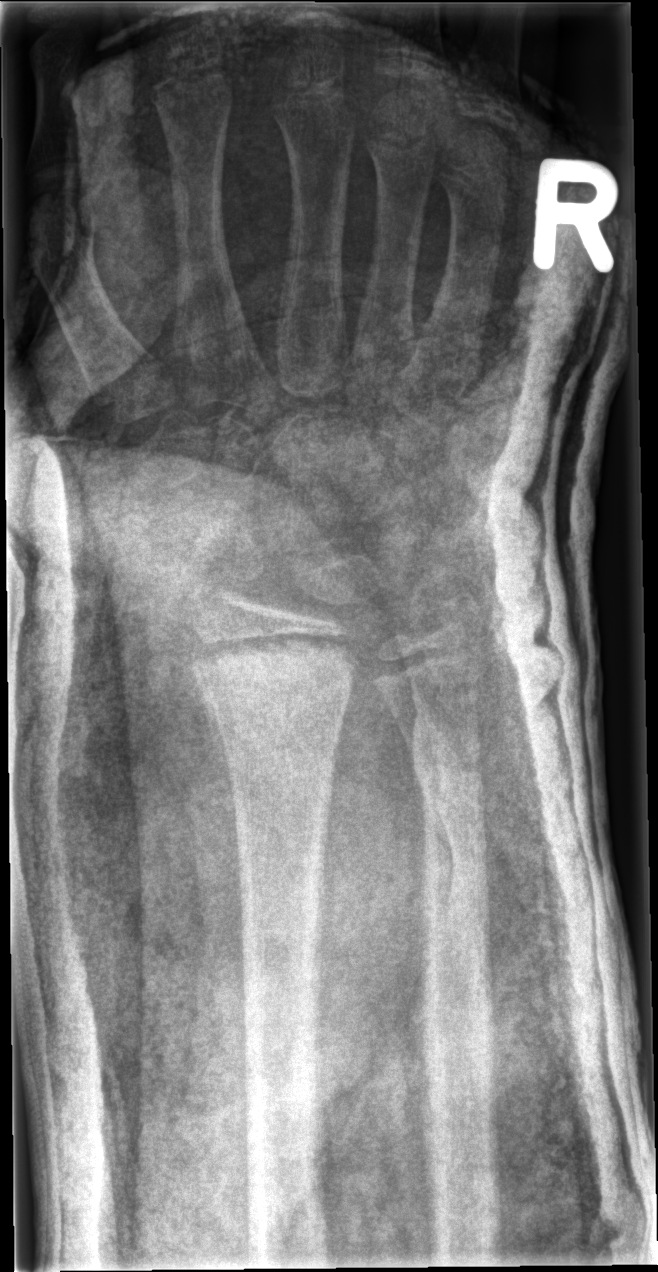 Right wrist XR; posteroanterior projection; male, 10.8 yo; cast present:
Pixel coordinates, top-left origin, xyxy.
Fx: 194 669 357 732 | 401 727 493 813.